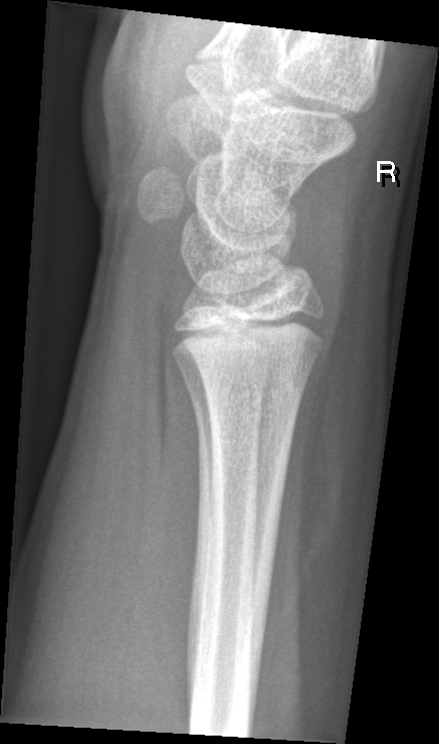
Lat; right wrist X-ray; 9.7y F; Siemens
* Coordinates are [x1, y1, x2, y2] in image pixels.
* No Fx annotated.
* One soft-tissue swelling at (323, 229, 382, 505).